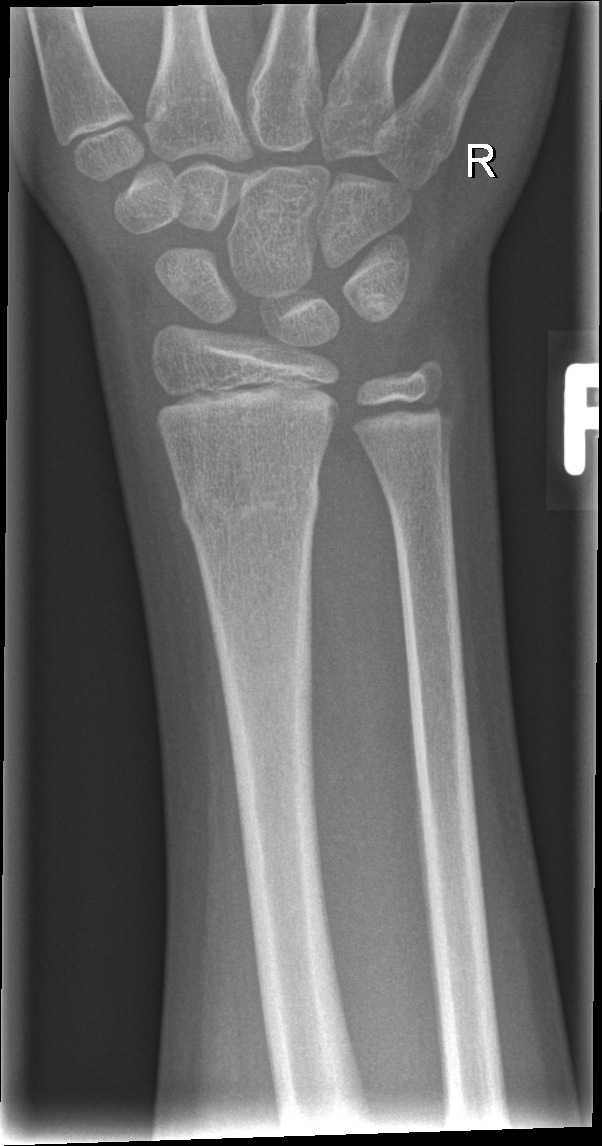 Posteroanterior · Rt wrist X-ray.
Fracture — [175, 459, 324, 544].